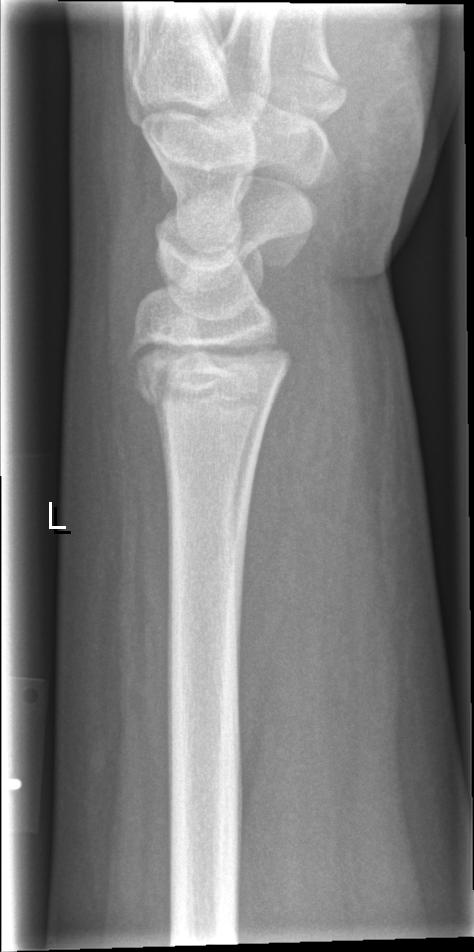
Lateral view | left wrist plain radiograph of the wrist | detector: Siemens | 474 by 952 pixels
AO/OTA = 23r-E/2.1; 23u-E/7
Pronator quadratus fat-pad sign = 1 @ (left=233, top=352, right=338, bottom=676)
Fx = 1 @ (left=123, top=335, right=295, bottom=417)